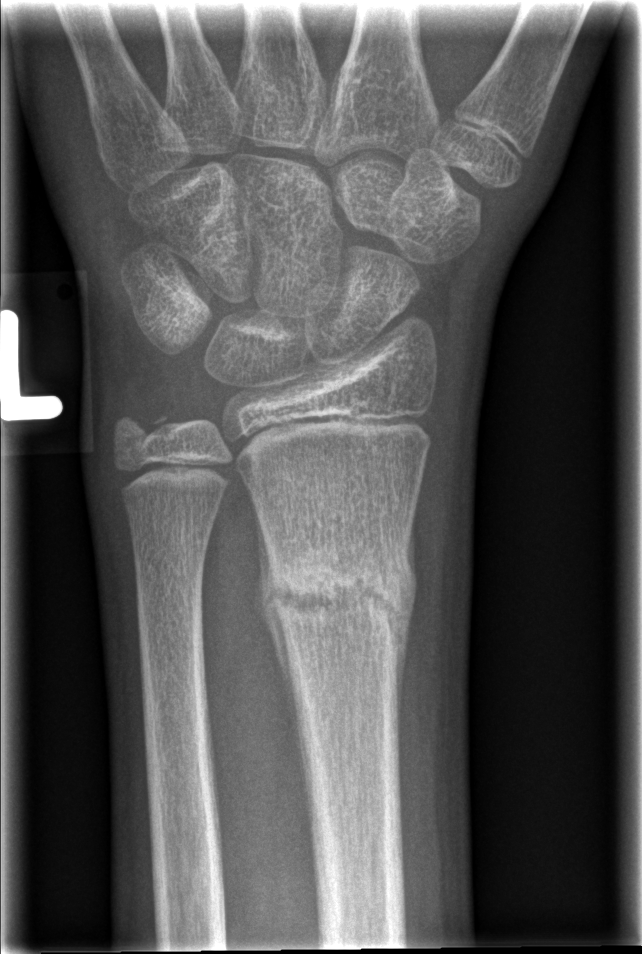

PA · left pediatric wrist radiograph · 15.5y M —
Bone fracture identified at <259,538>-<422,651> <107,392>-<179,452>. AO code 23r-M/3.1; 23u-E/7. Osteopenia.